Right wrist X-ray; PA/AP view; 426 x 766 px — 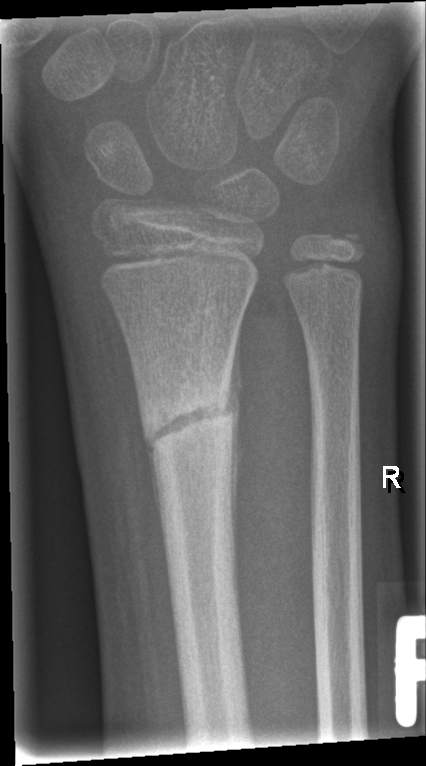   fracture: 2 @ <137,377>-<237,461>, <322,217>-<369,260>
  ao: 23-M/3.1; 23u-E/7
  periostealreaction: 2 @ <220,312>-<245,558> <144,446>-<166,554>